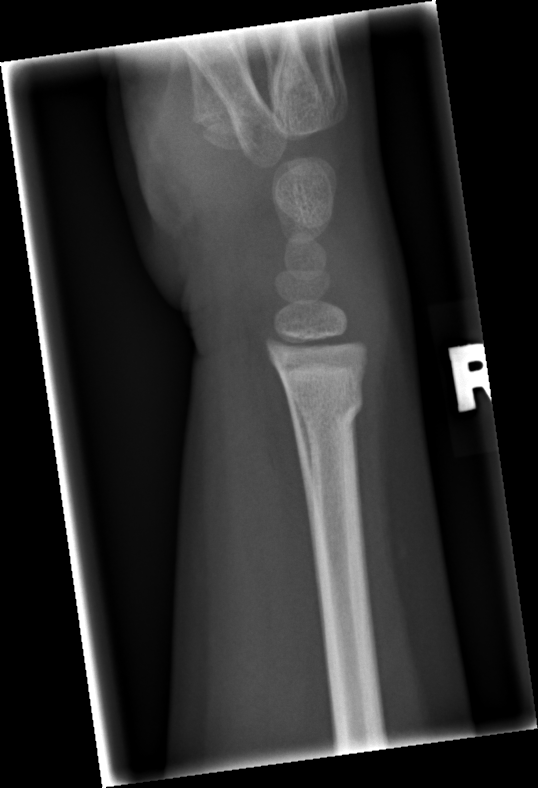

Rt wrist XR, lat, 538 x 788 px:
Fracture identified at (left=285, top=380, right=368, bottom=427).